Rt wrist plain film | AP view | 13.4y M | acquired on Siemens

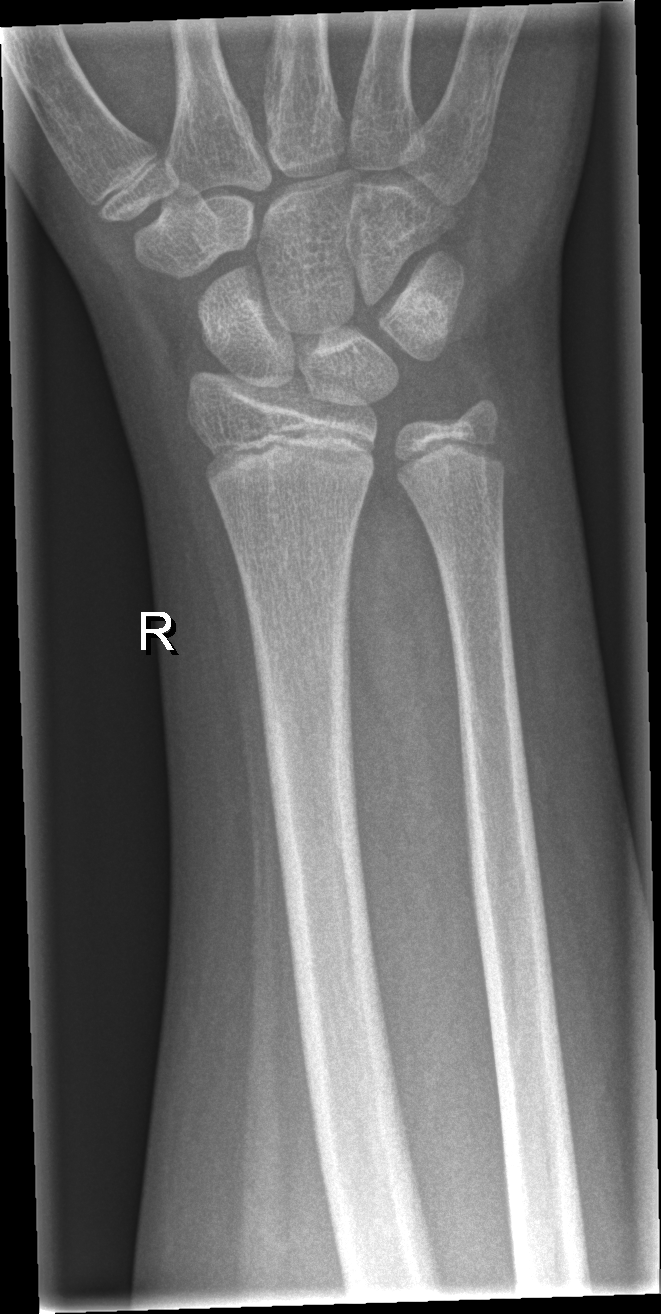
No fracture annotation.